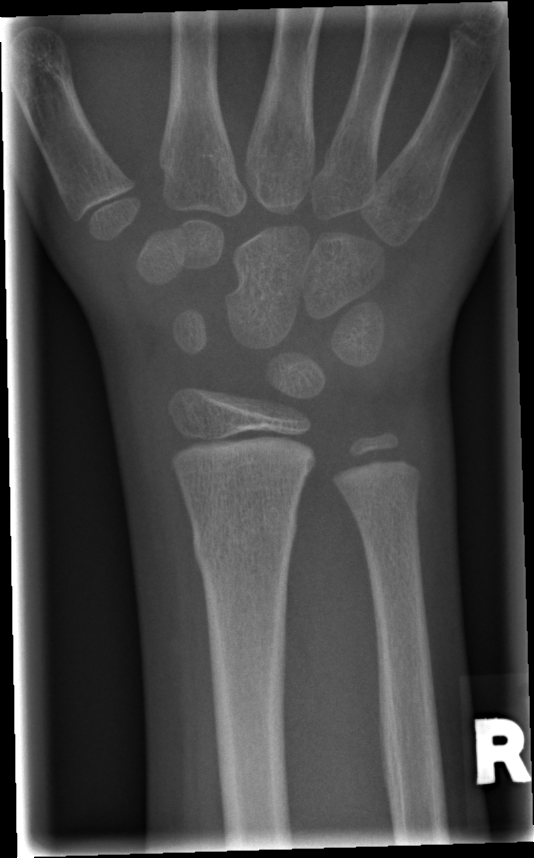

Frontal | Rt wrist X-ray | initial study
* Bone fracture: [189, 501, 301, 572].